Rt wrist X-ray | lat projection | age 10.9 y, male:
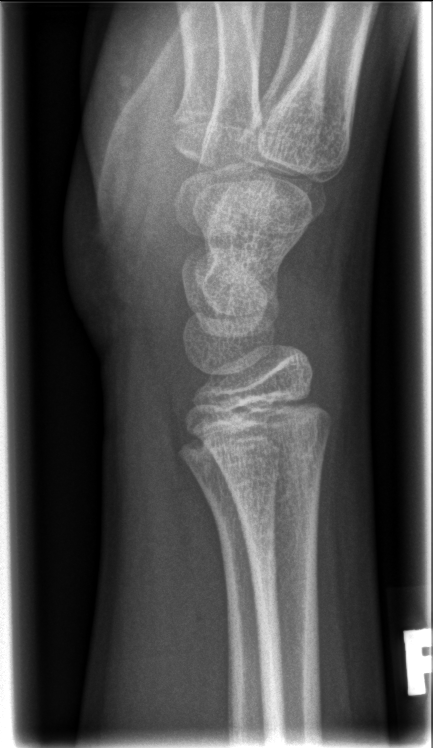
No fracture bounding box.